Left wrist XR, lateral, age 12.8 y, female, Siemens, 470 x 996 px —
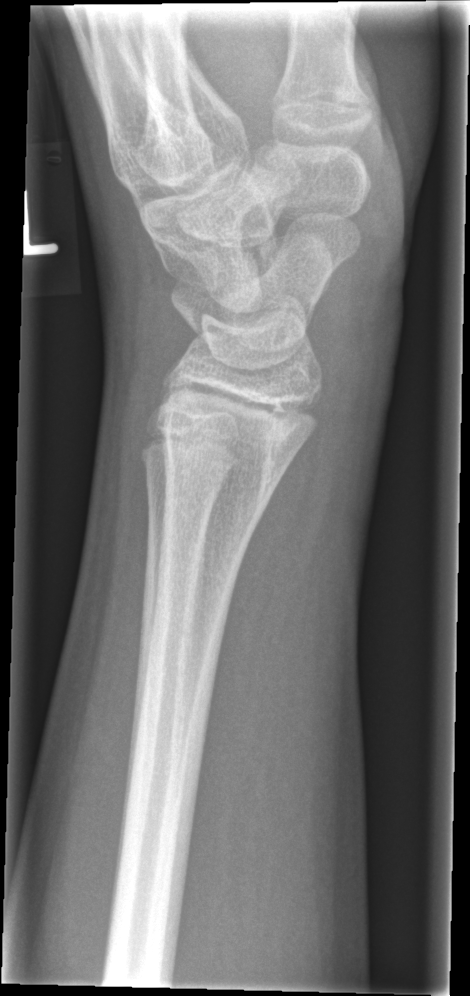
{"fracture": "none labeled"}